PA/AP view; left wrist plain film; index exam; image 60.8 mm wide —
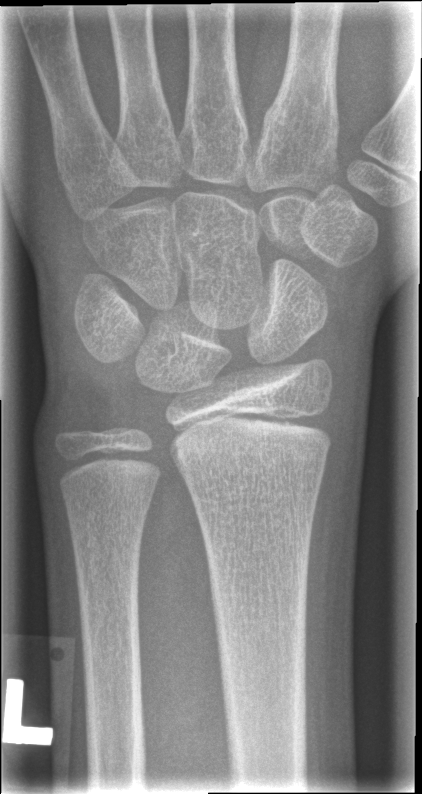
Q: Locate any fractures.
A: Fx: present but not clearly seen in this view
Q: What is the AO/OTA classification?
A: AO code 23r-M/2.1